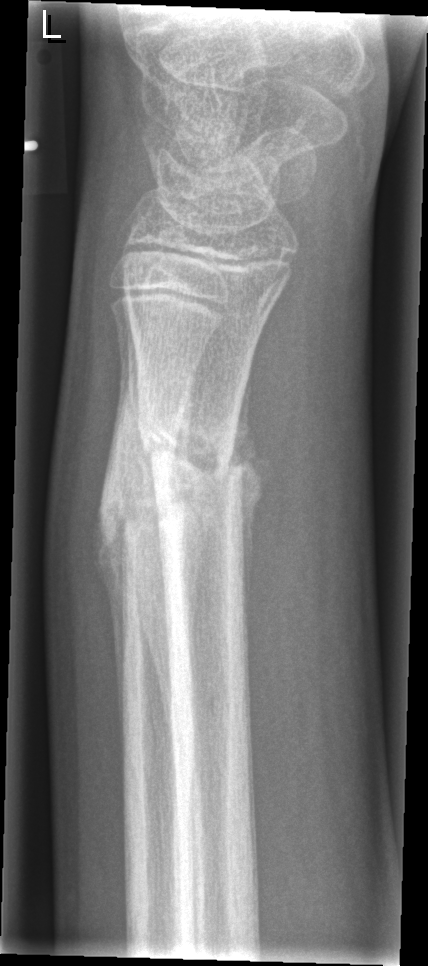

Lt plain radiograph of the wrist, lateral projection, follow-up study.
FINDINGS — Osteopenia. AO/OTA classification: 23-M/3.1; 23u-E/7. Fx: [136, 410, 248, 500], [107, 441, 182, 538]. Three periosteal new bone at [121, 297, 173, 747] [90, 355, 134, 758] [225, 354, 272, 643].